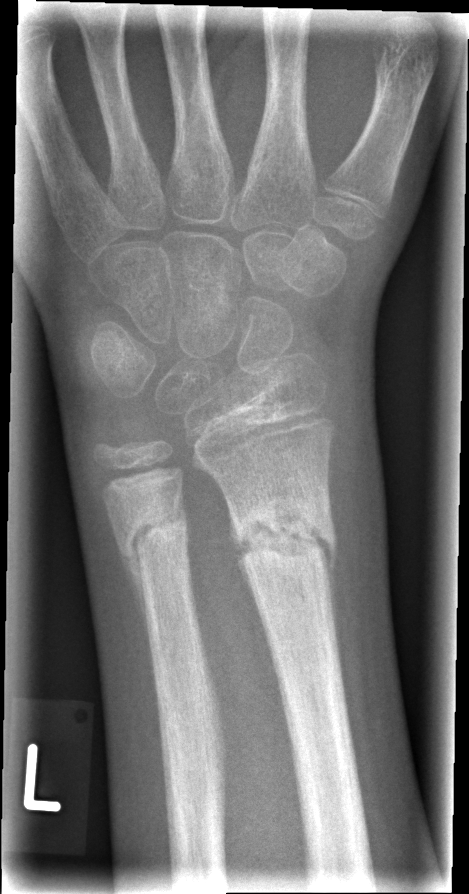

Left wrist X-ray, PA/AP view, pediatric patient (female, age 7.1), follow-up study, 469 x 894 px
Q: AO code?
A: Fracture classified AO/OTA 23-M/3.1
Q: Fracture present?
A: Fx — [x1=230, y1=484, x2=338, y2=577], [x1=116, y1=496, x2=191, y2=573]
Q: Is there periosteal reaction?
A: Periosteal new bone — [x1=127, y1=556, x2=154, y2=674]; [x1=323, y1=535, x2=343, y2=684]
Q: Bone density?
A: Decreased bone density (osteopenia)